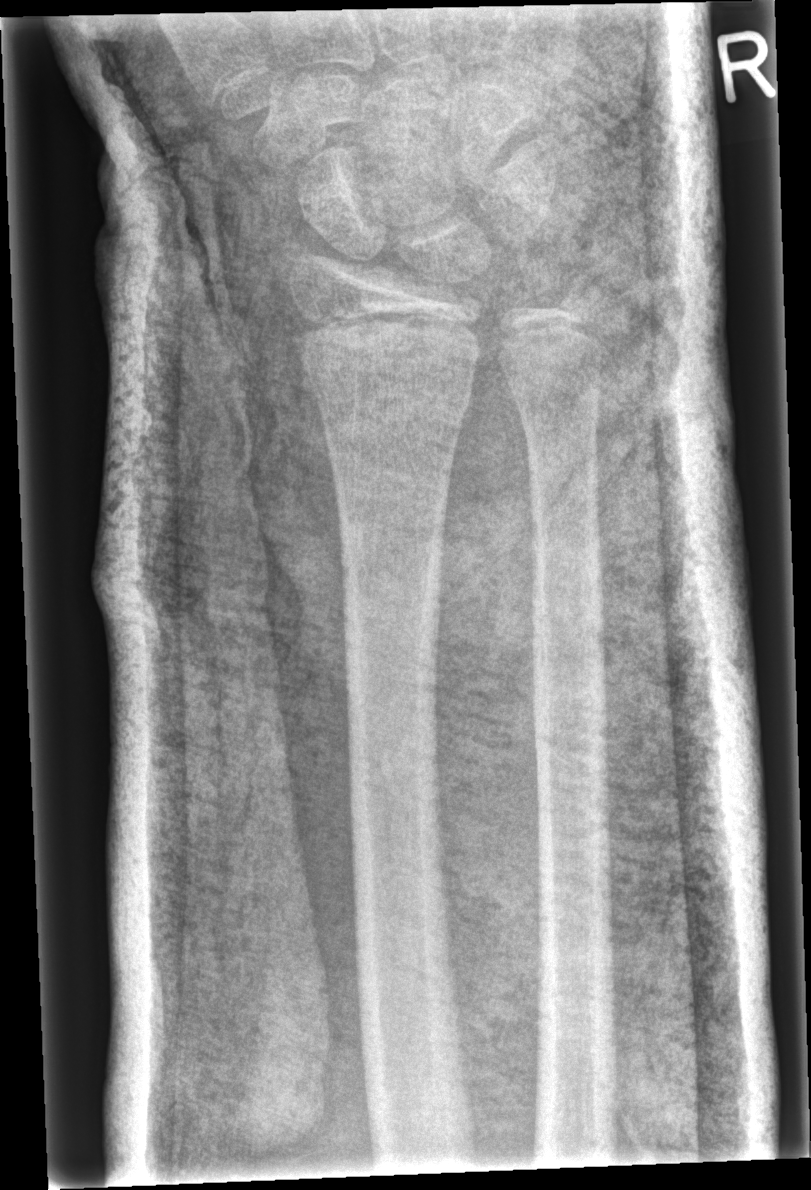

Rt wrist X-ray, frontal projection, 12.8y M, subsequent exam, cast present —
Fx: (283, 310, 482, 432); (548, 268, 610, 331).
AO/OTA classification: 23r-E/2.1; 23u-E/7.